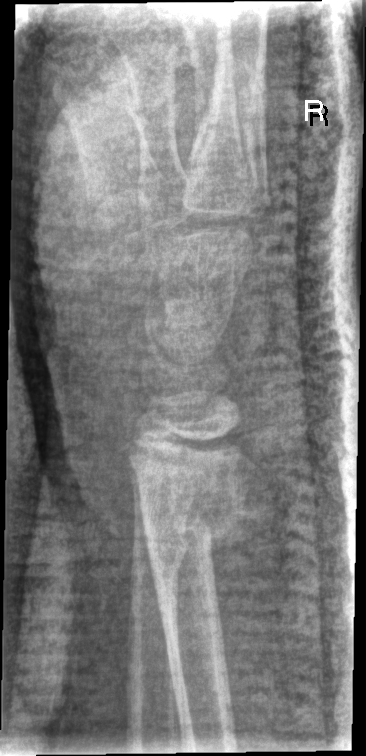
Lat projection; right wrist plain film; in cast; acquired on Siemens.
FINDINGS: Fx identified at <130,470>-<245,598>.